Right wrist XR | lat | pediatric patient (girl, age 10.1) | follow-up study

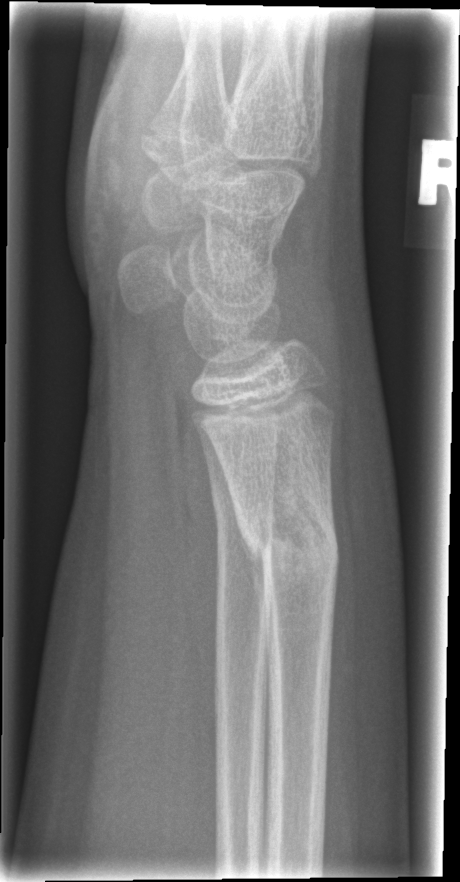 periostealreaction: 236 514 276 676
osteopenia: present
fracture: 240 515 343 583 | 208 486 299 532
ao: 23-M/2.1